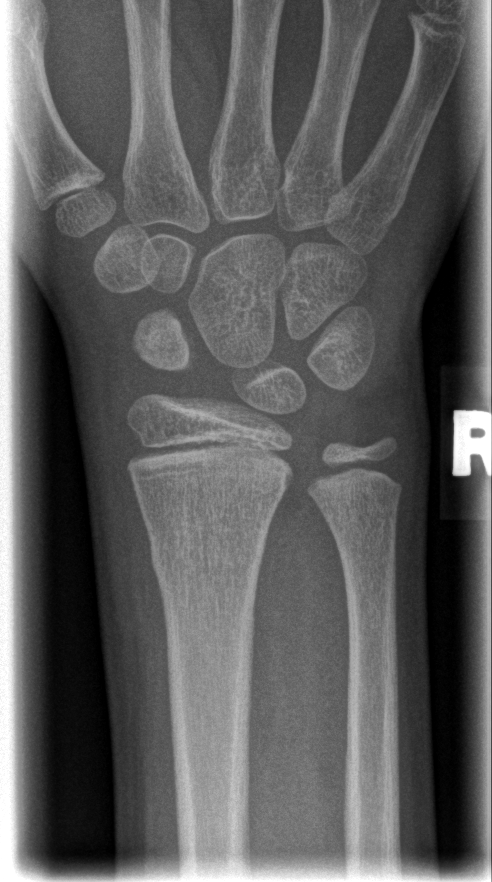
Rt pediatric wrist radiograph · posteroanterior projection · 10.9y M · initial study —
{
  "_coords": "pixel coordinates, top-left origin, xyxy",
  "fracture": "[147, 527, 267, 588]"
}